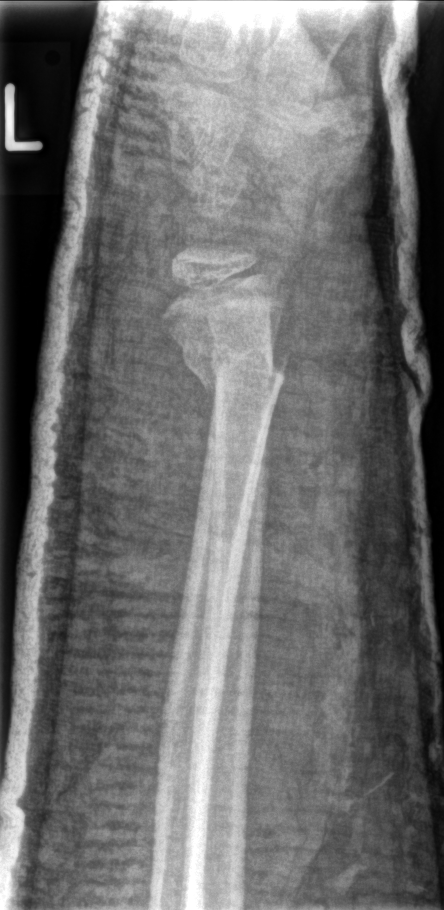 Left wrist plain film · lat · age 6.4 y, girl · subsequent exam
AO/OTA: 23r-M/3.1; 23u-M/2.1
Fx: 1 @ [178, 345, 287, 396]